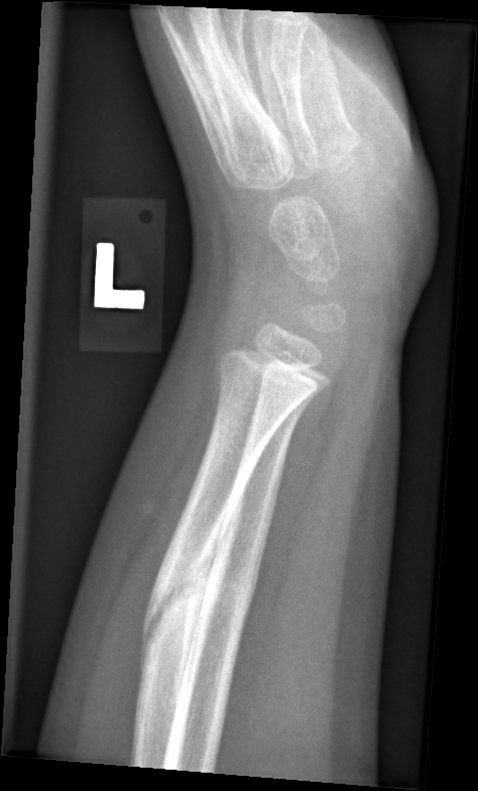 Left wrist X-ray, lateral view, follow-up study, acquired on Siemens:
* Osteopenia.
* Fracture identified at [136, 556, 217, 654]; [211, 570, 261, 622].